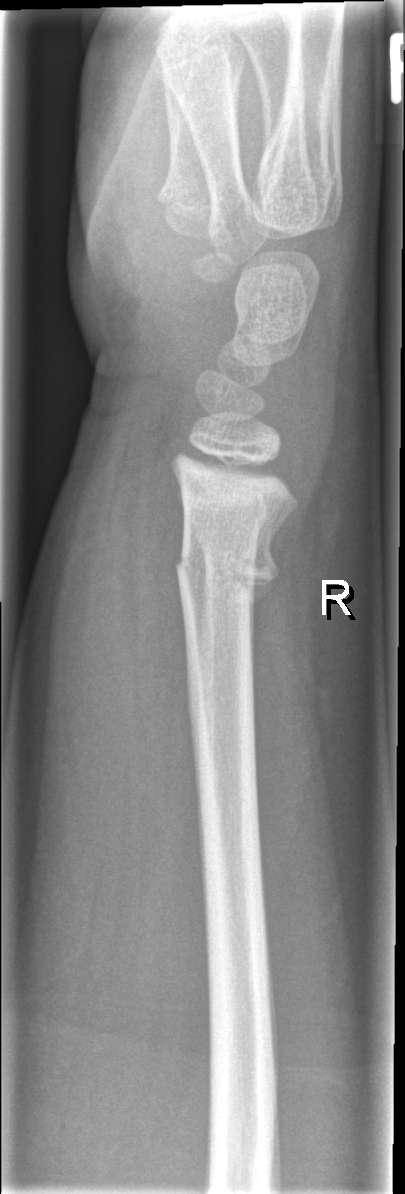 Lat view · right wrist plain radiograph of the wrist · 6y M · image size 405x1194 —
FINDINGS: Fracture identified at (left=174, top=532, right=284, bottom=608). Positive pronator fat-pad sign: (left=120, top=441, right=202, bottom=830).